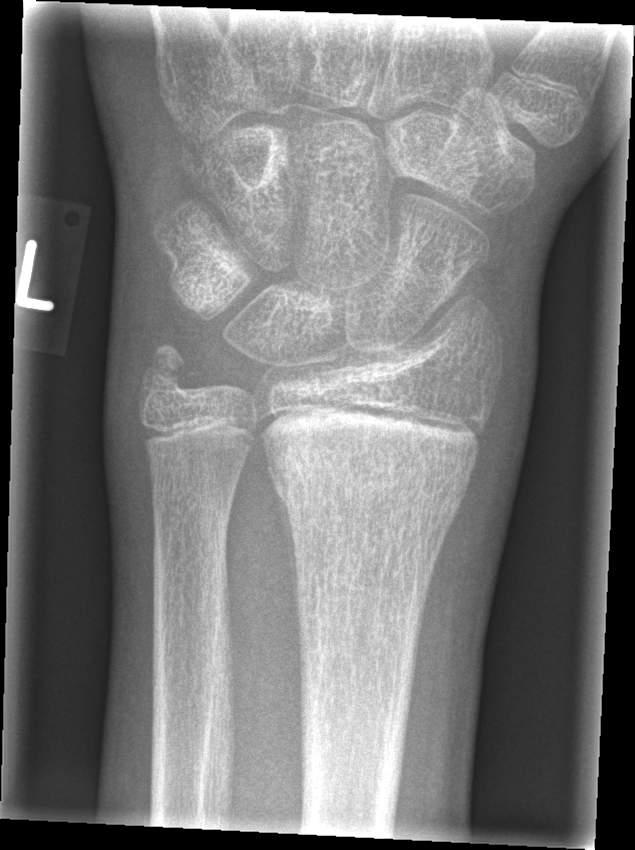 Left wrist plain film · posteroanterior view · pediatric patient (boy, age 13.9) · subsequent exam · acquired on Siemens:
  periostealreaction: 1 @ 269,464,302,658
  fracture: 2 @ 264,438,476,522; 134,334,200,406
  osteopenia: present
  ao: 23r-M/3.1; 23u-E/7